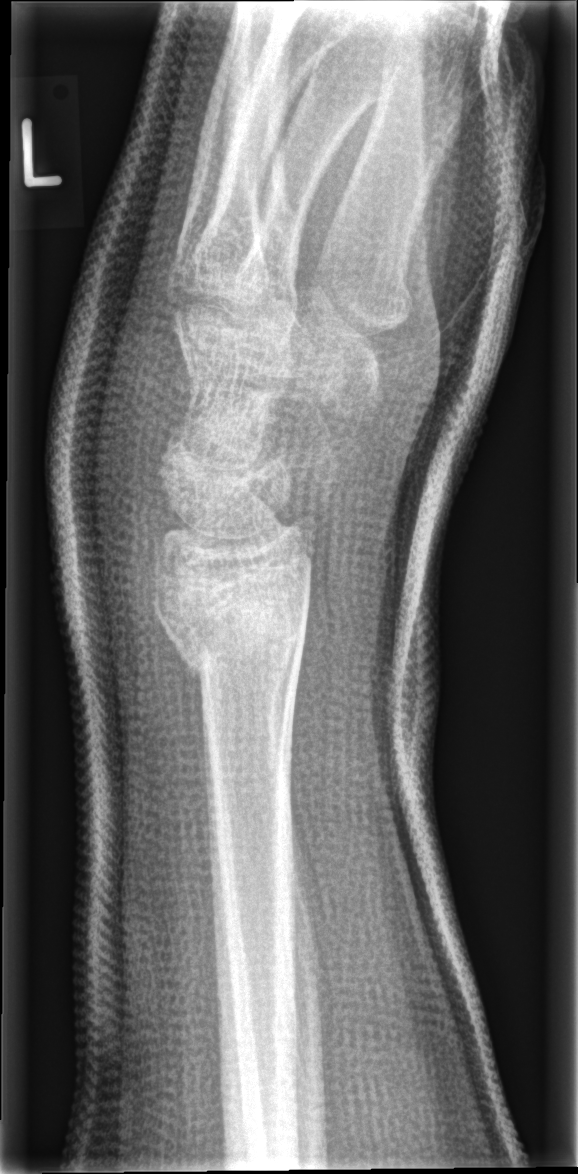 Lateral view · L pediatric wrist radiograph · age 16.6 y, male · Siemens · 578 x 1174 px:
{
  "_coords": "pixel coordinates, top-left origin, xyxy",
  "osteopenia": "present",
  "fracture": "149,554,311,673",
  "ao": "23r-M/3.1; 23u-E/7"
}